Lt wrist XR; lat view; female, 14.9 yo; detector: Siemens —
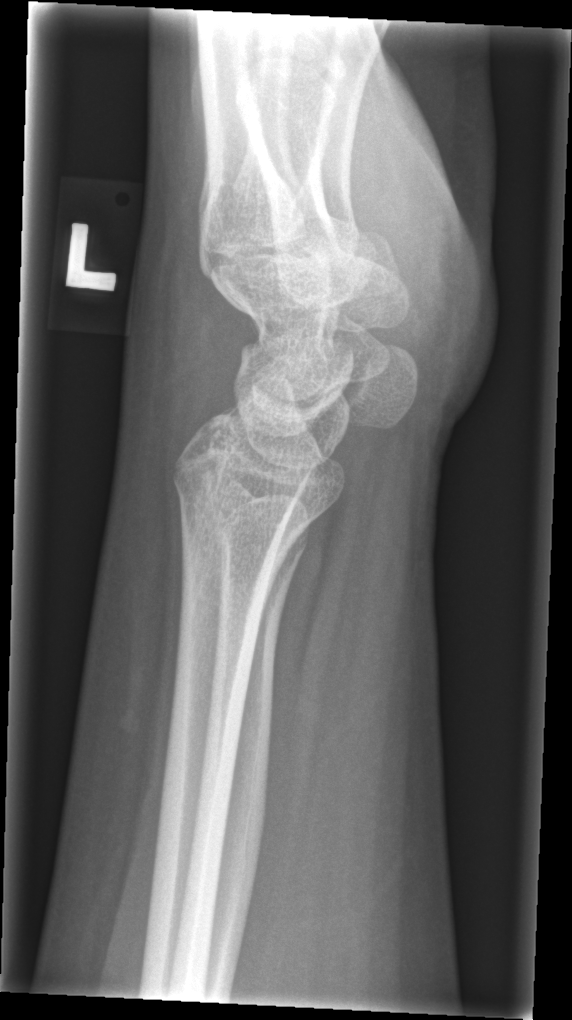
* Coordinates are [x1, y1, x2, y2] in image pixels.
* One fracture at bbox(168, 459, 326, 527).
* AO/OTA classification: 23r-M/2.1.